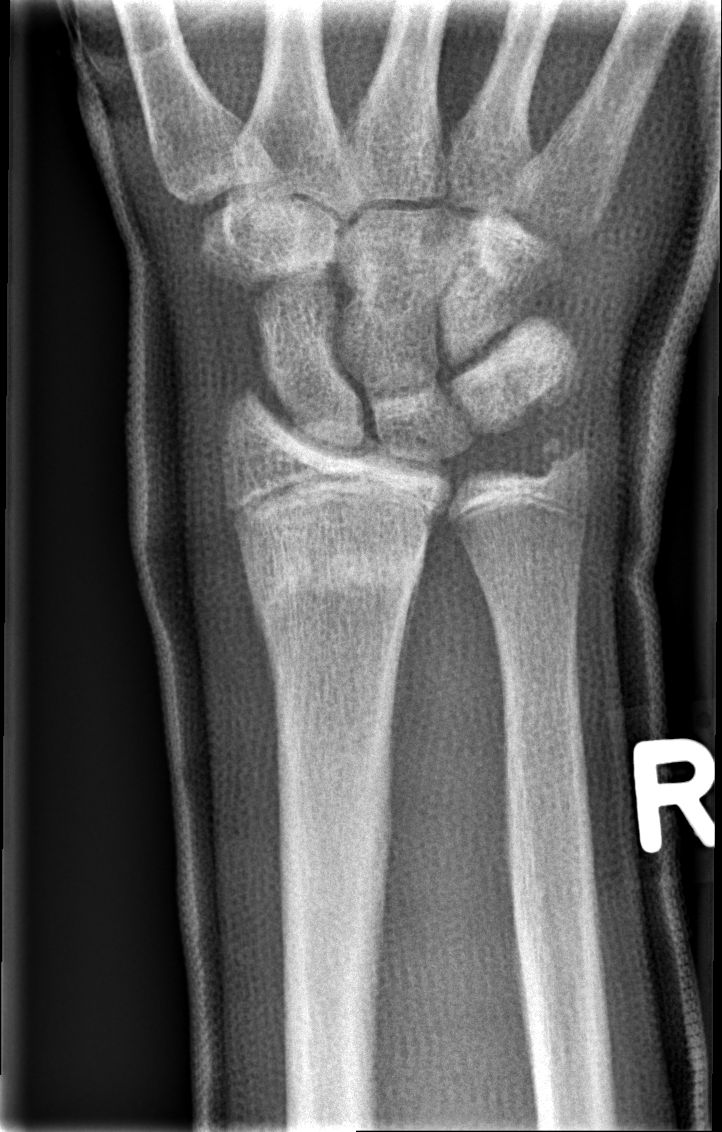
PA view, Rt wrist plain film, age 15.3 y, boy, acquired on Siemens, 722 x 1132 px —
- Pixel coordinates, top-left origin, xyxy.
- Fx — 244,500,432,611; 533,429,598,494.
- AO code 23r-M/3.1; 23u-E/7.